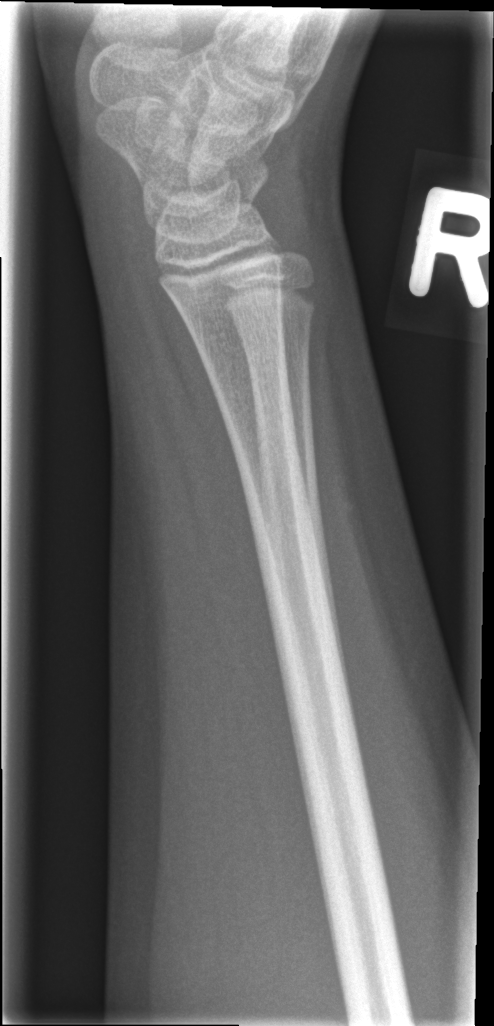
Lateral | right wrist X-ray | 494 x 1026 px —
fracture: none labeled